R wrist XR, posteroanterior: 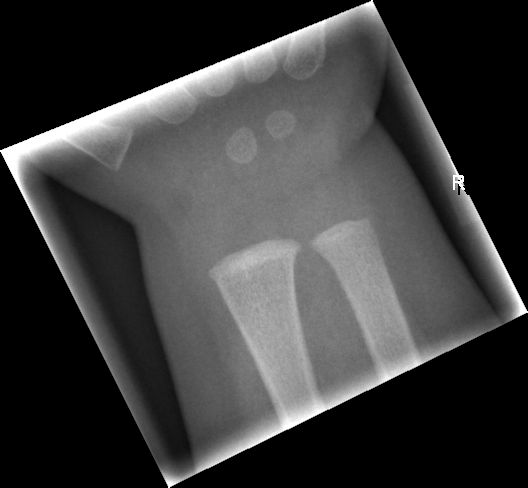

FINDINGS — No fracture annotation.